Lt plain radiograph of the wrist, PA/AP projection:

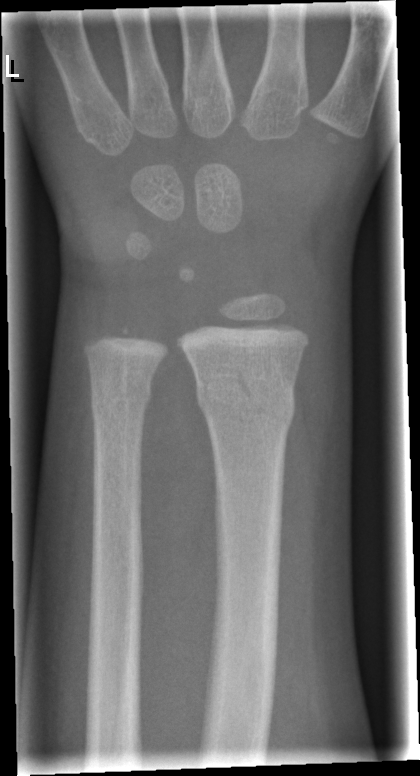

(bounding boxes in image-pixel xyxy)
Fracture: [195, 376, 298, 439] [83, 379, 156, 415]
AO code: 23-M/2.1